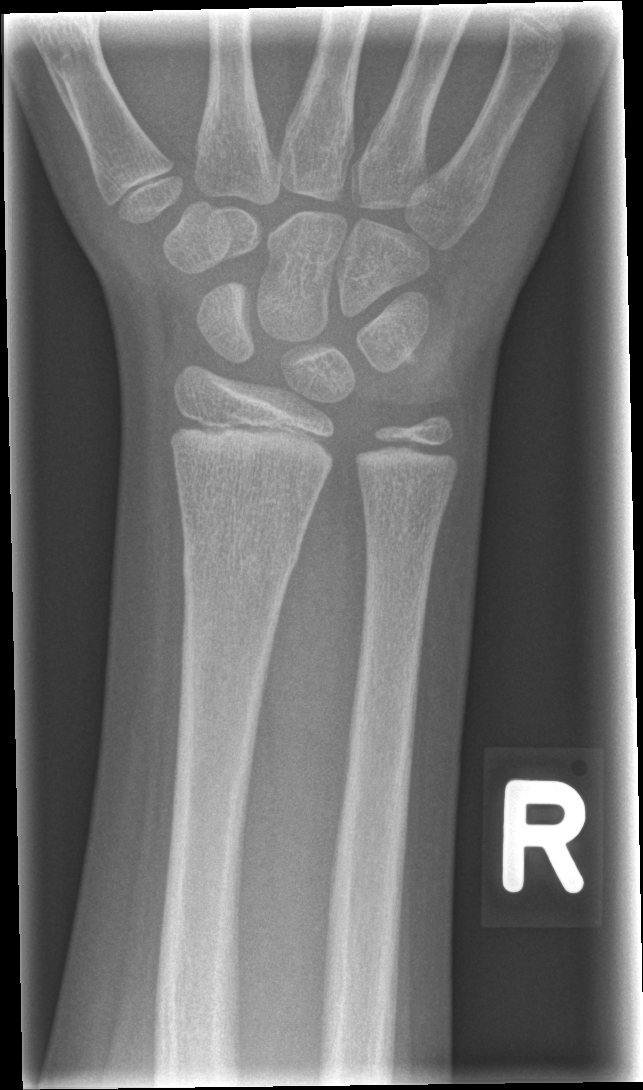

R plain radiograph of the wrist · frontal projection · age 11 y, male · image width 92.6 mm —
AO classification: 23r-M/2.1
Fracture: 1 @ [179, 537, 302, 581]